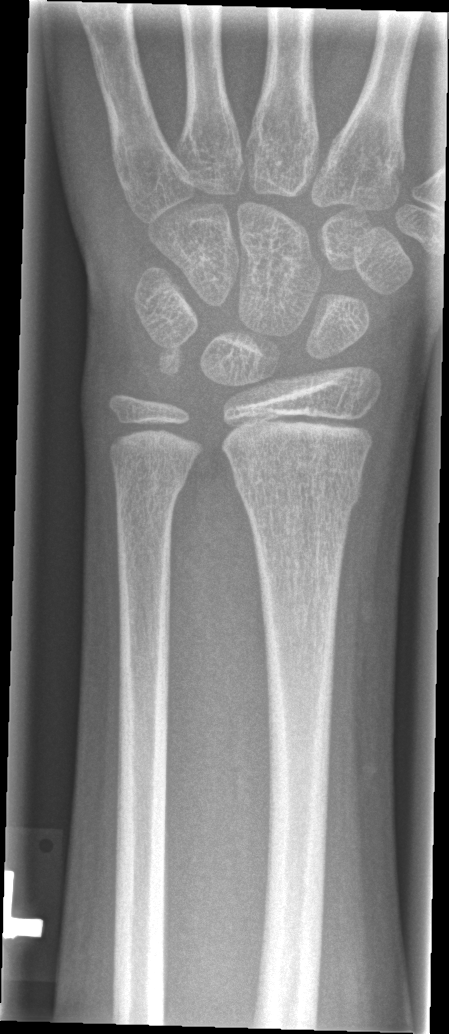 L wrist X-ray; PA/AP projection; age 9.1 y, girl
{"fracture": "2 @ <232,464>-<366,524>; <110,456>-<193,504>"}